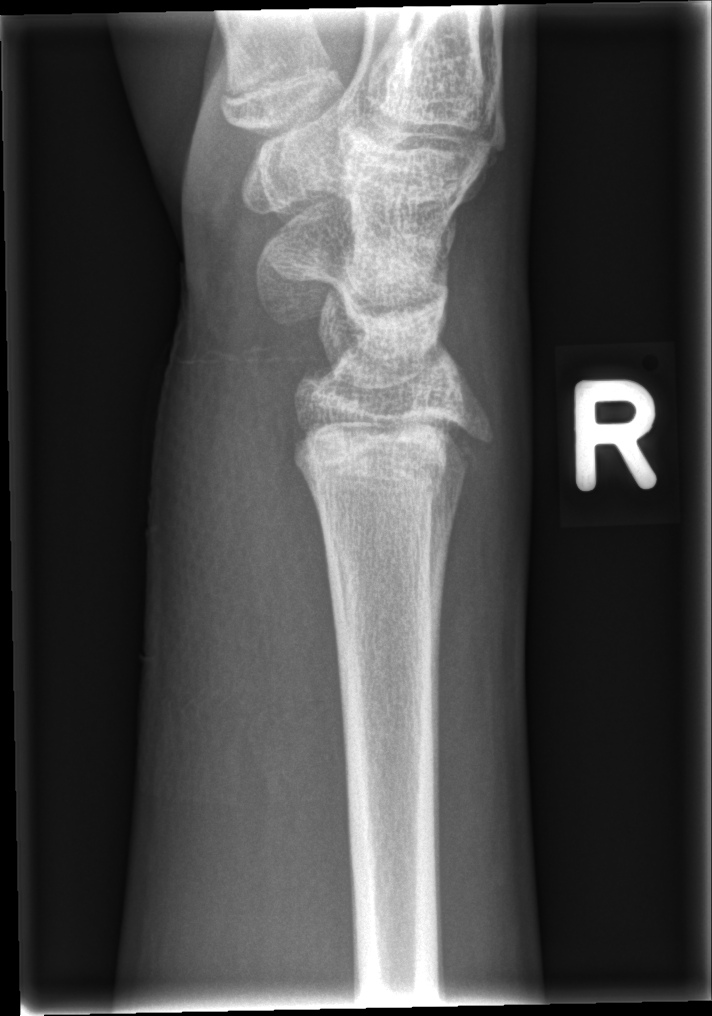

Right wrist plain radiograph of the wrist | lateral projection | acquired on Siemens:
Fx — 289 406 499 489.